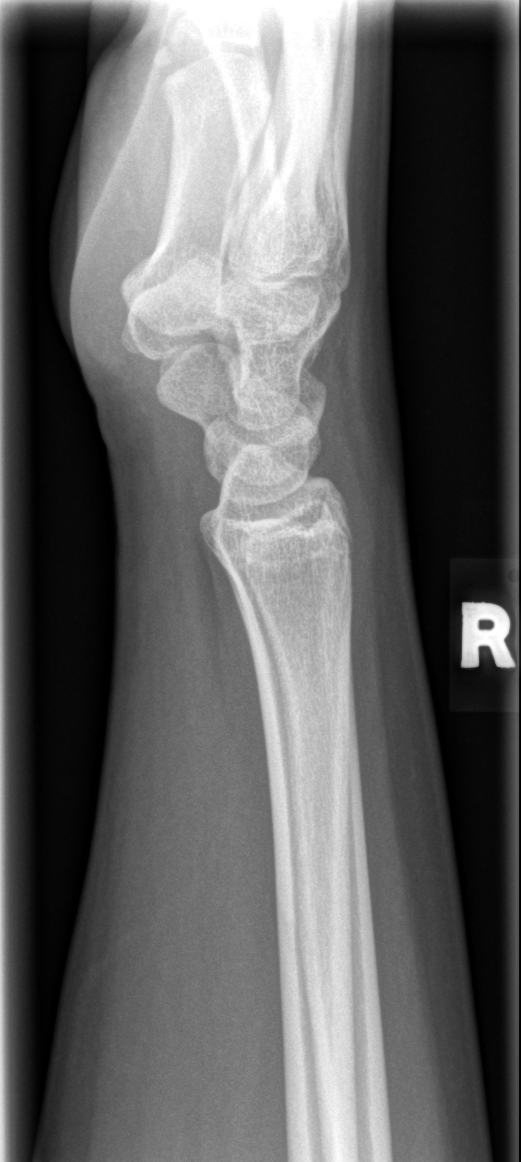
R wrist radiograph; lat view; female, 17.6 yo.
Fx: none labeled